Lt wrist radiograph; AP view; 16.6-year-old boy; cast in situ —

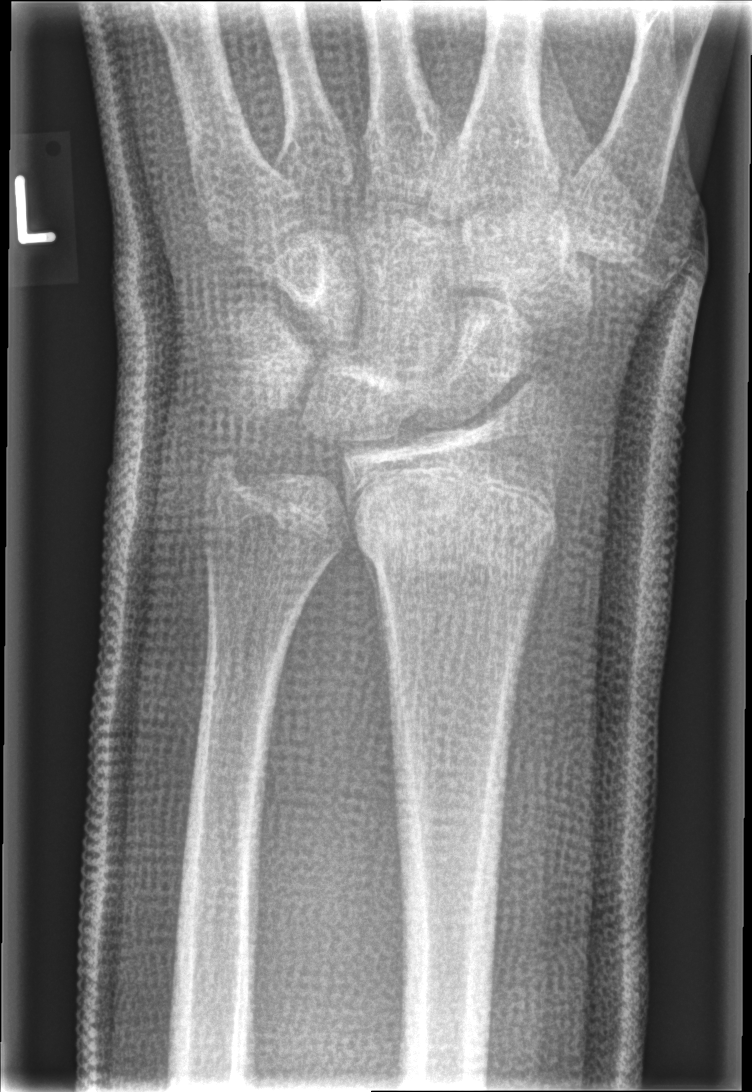 Fracture = 2 @ (left=347, top=470, right=562, bottom=586) (left=197, top=445, right=259, bottom=504)
AO code = 23r-M/3.1; 23u-E/7
Osteopenia = present